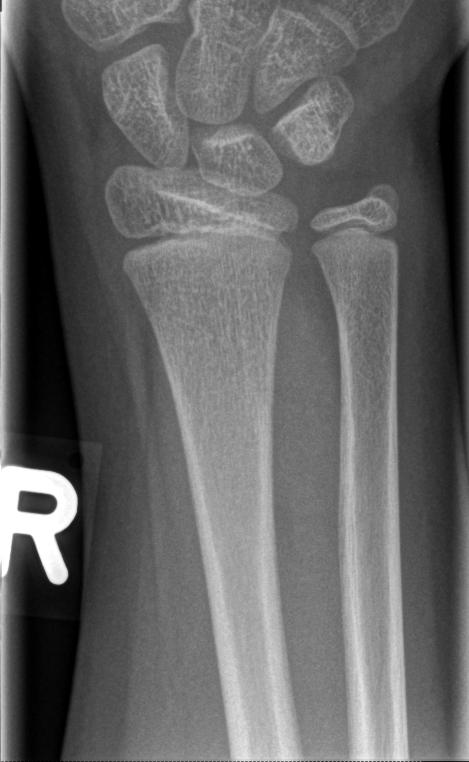

Posteroanterior projection; right wrist plain radiograph of the wrist; pediatric patient (girl, age 10.5); index exam.
- No Fx annotated.